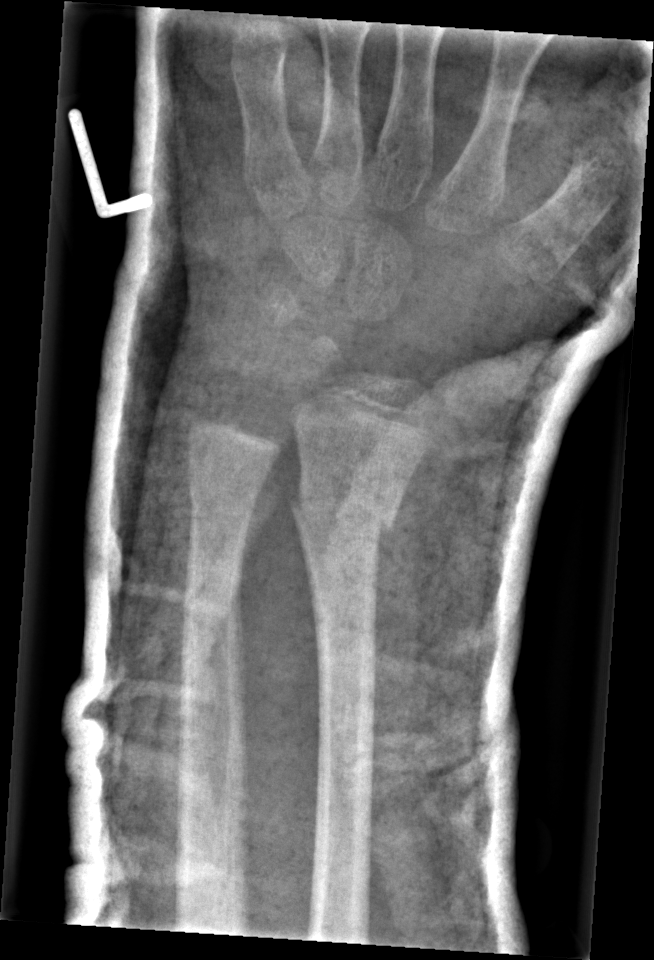
PA view, left wrist plain radiograph of the wrist, image width 94.2 mm:
Q: Locate any fractures.
A: Fracture: [x1=286, y1=484, x2=400, y2=545]; [x1=185, y1=478, x2=260, y2=529]
Q: What is the AO/OTA classification?
A: AO/OTA classification: 23-M/3.1